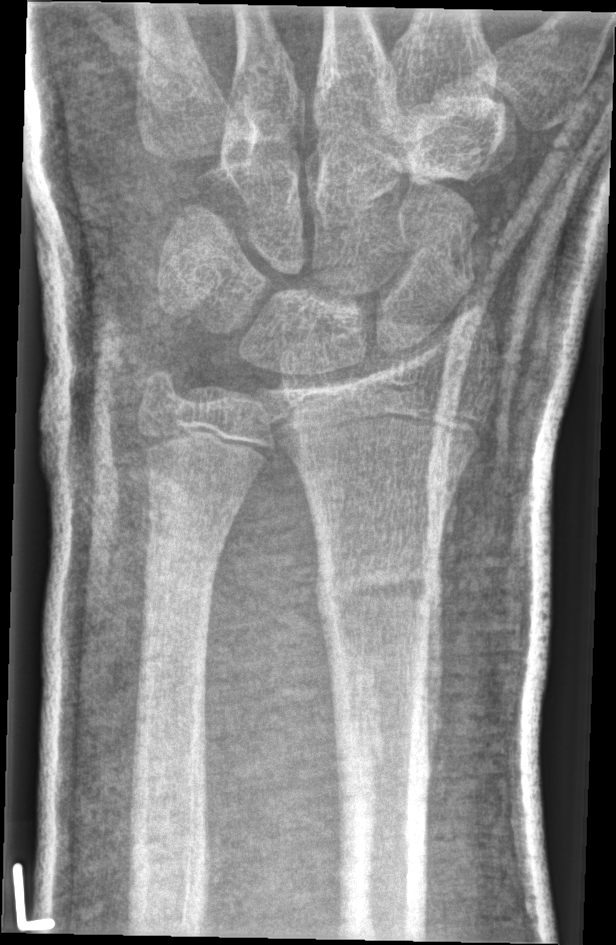

PA, Lt wrist plain film, age 14 y, boy, imaged through cast.
{"_coords": "pixel coordinates, top-left origin, xyxy", "fracture": "313,557,442,630", "ao": "23-M/2.1"}